Rt wrist XR, lat projection, 309 x 1048 px.
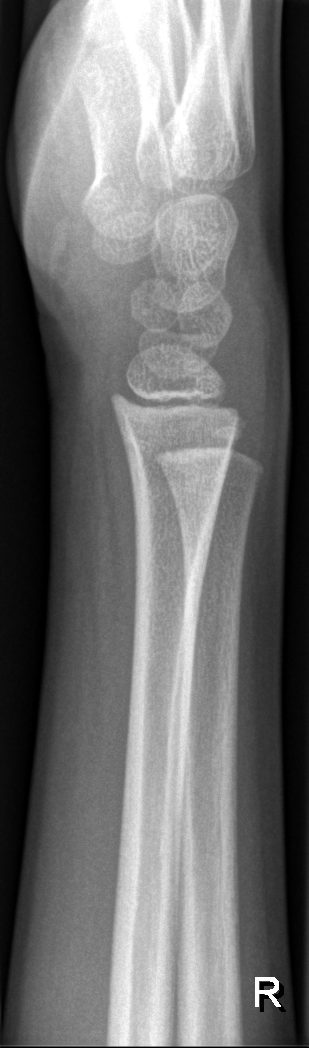
* No Fx annotated.